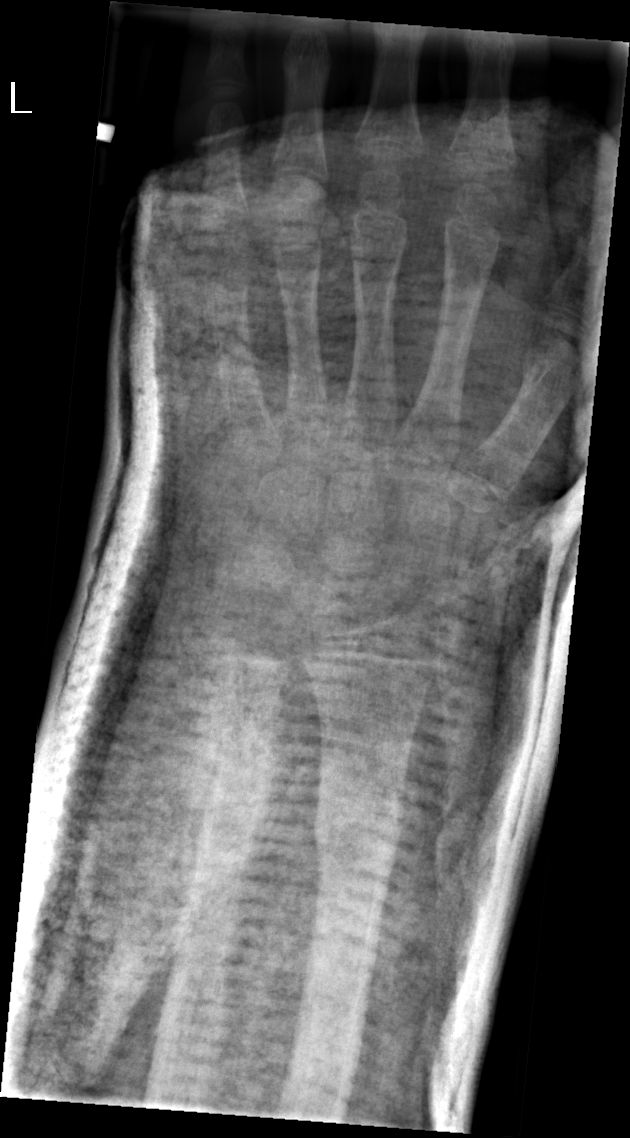
AP projection · left wrist X-ray · age 5.6 y, female · cast in situ.
{"_coords": "pixel coordinates, top-left origin, xyxy", "fracture": "[x1=181, y1=710, x2=284, y2=814] [x1=307, y1=771, x2=407, y2=868]", "ao": "23r-M/2.1; 23u-M/3.1"}